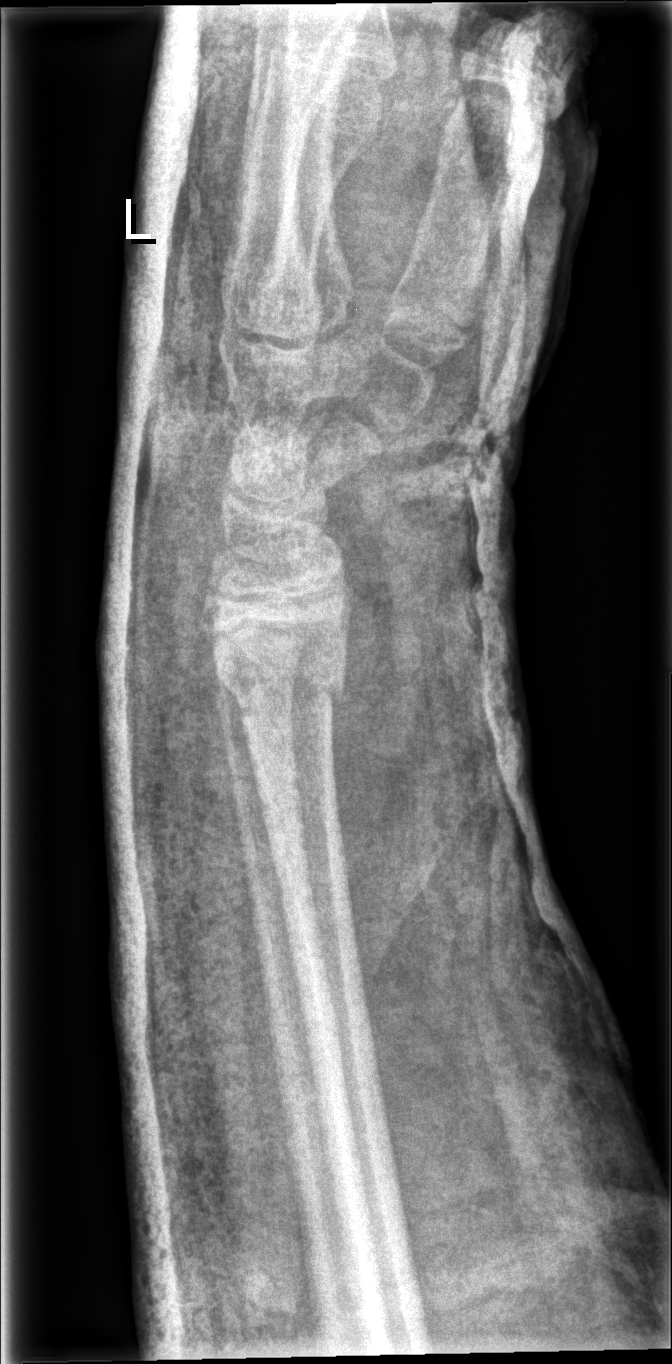
Lateral projection | left wrist plain film | cast present
{"_coords": "pixel coordinates, top-left origin, xyxy", "fracture": "<214,647>-<349,728>", "ao": "23-M/3.1"}